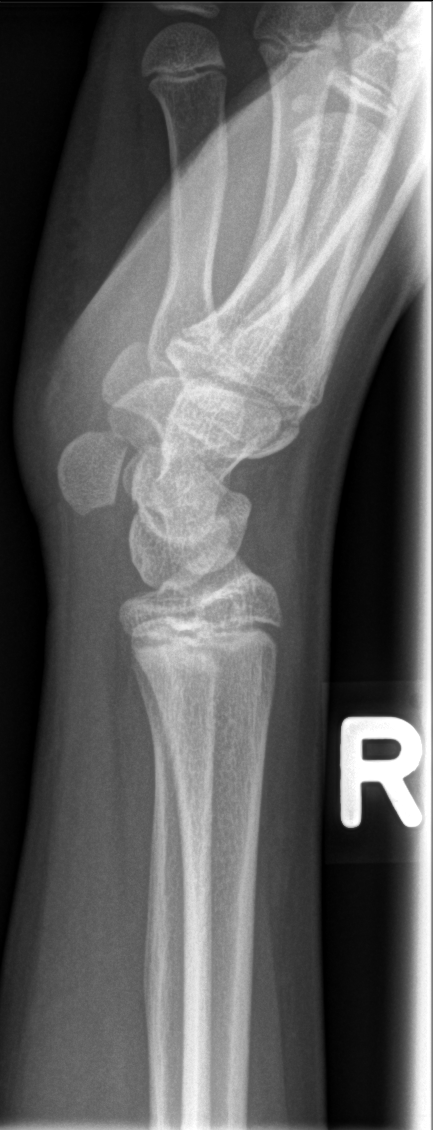

Right pediatric wrist radiograph | lat
• No fracture annotation.